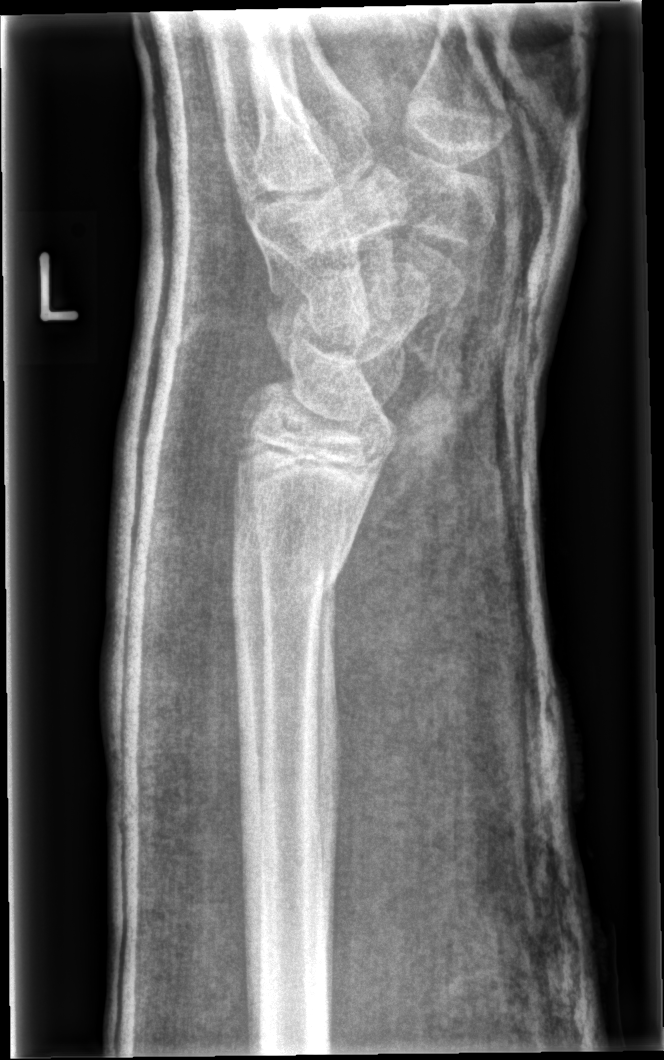
Lateral view; Lt wrist plain film —
(boxes as x1,y1,x2,y2 (top-left / bottom-right, pixel units))
fracture = bbox(226, 530, 354, 627)